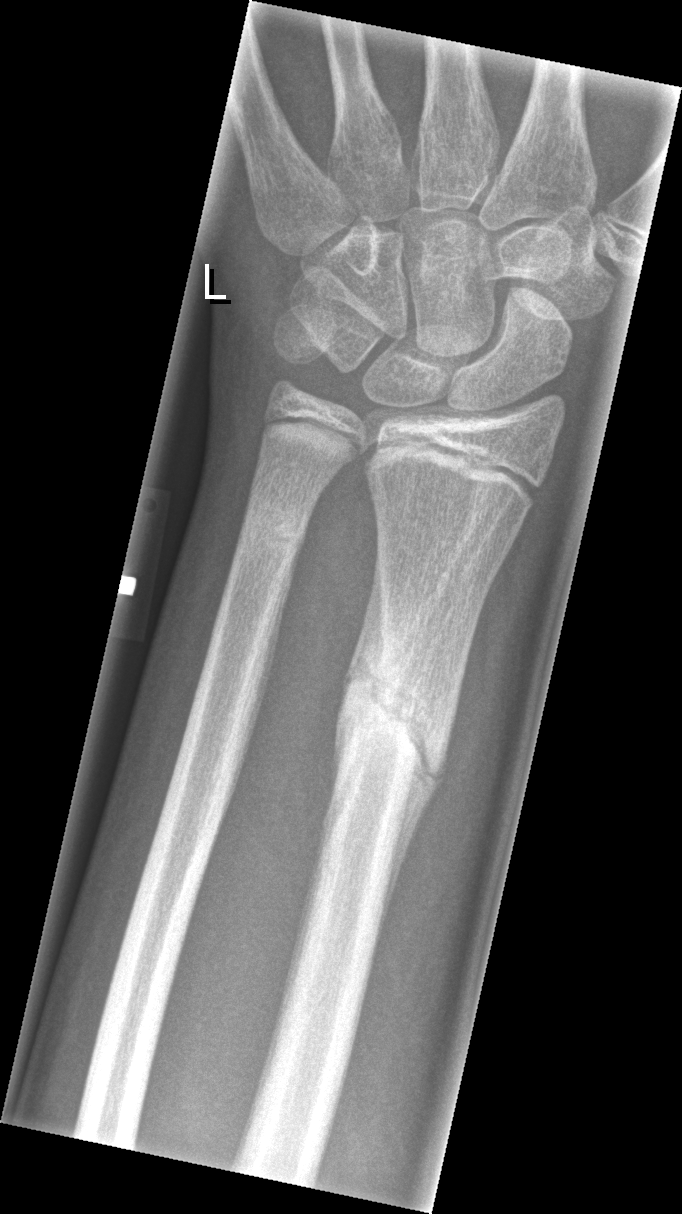 Frontal, left pediatric wrist radiograph, 12-year-old girl.
Q: Is there a fracture?
A: Fractures — (337, 641, 460, 803); (232, 499, 310, 563)
Q: Any periosteal thickening?
A: Periosteal reaction — (375, 678, 462, 951) (341, 536, 386, 705)